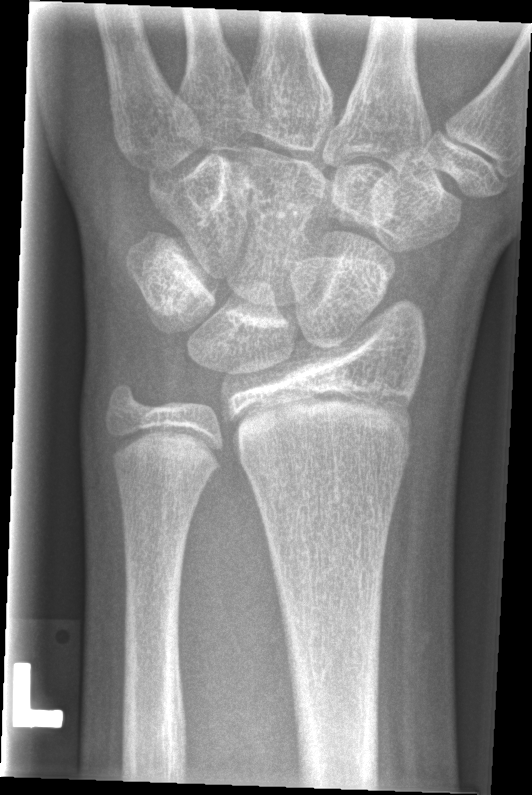
Left wrist plain film · PA view
No fracture bounding box.